Posteroanterior · right wrist X-ray · 17.5-year-old male · presentation radiograph. 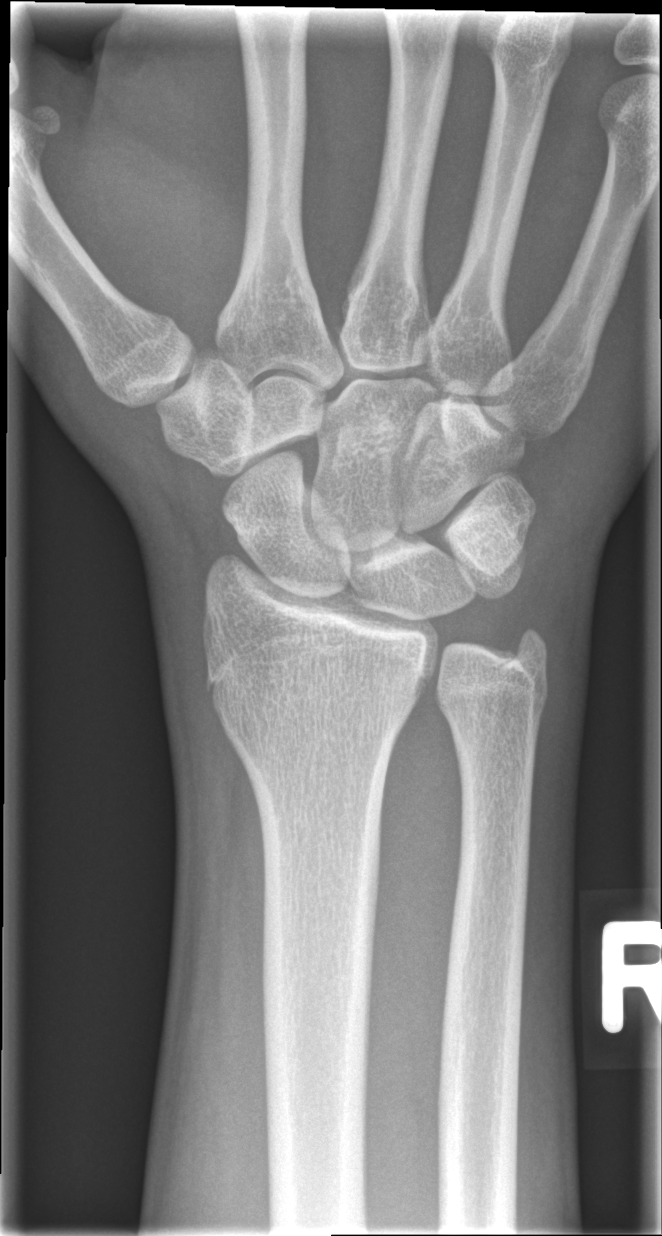
No fracture labeled.